Rt plain radiograph of the wrist · lateral projection · 7.6y F · detector: Siemens · image size 398x1021:
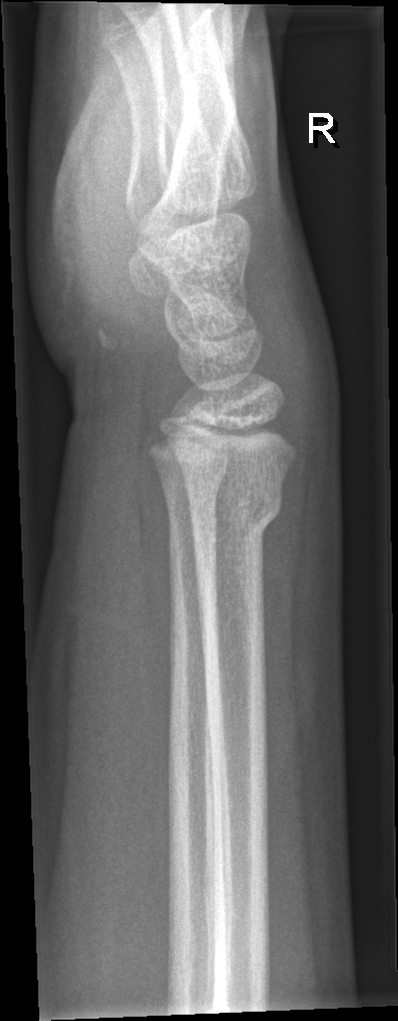

Fracture = 2 @ (181, 466, 288, 549); (154, 460, 230, 509)